Rt wrist X-ray; posteroanterior view 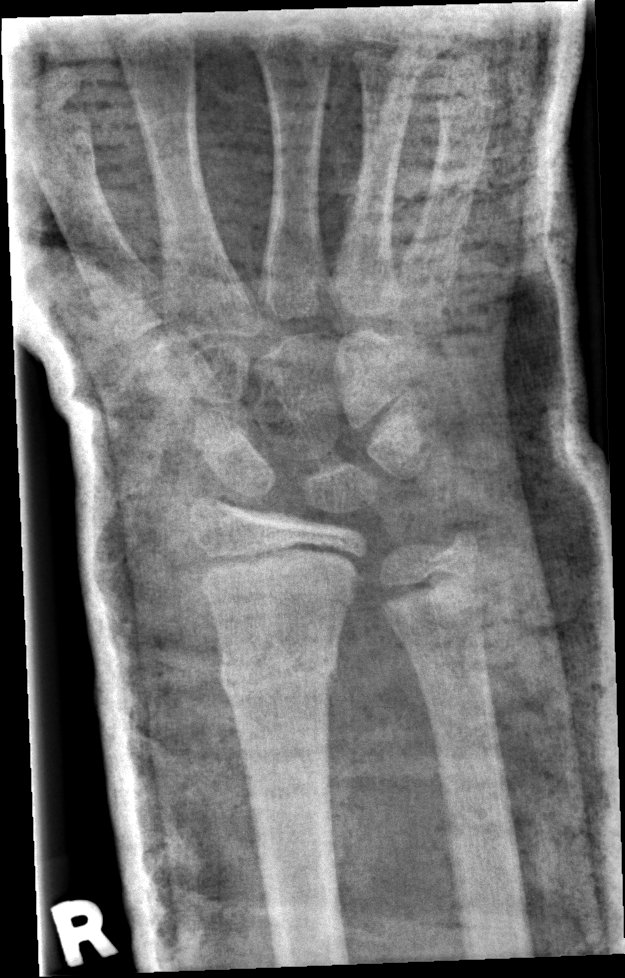

One Fx at (213, 635, 343, 703). AO/OTA classification: 23r-M/3.1; 23u-E/1.